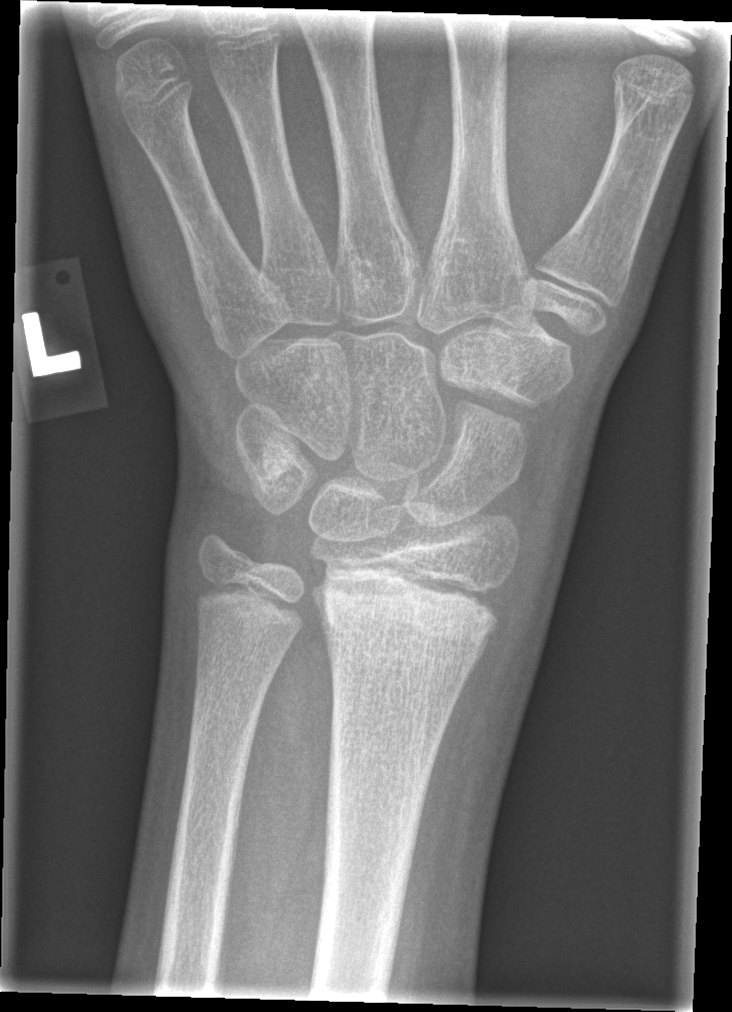

L wrist plain film | posteroanterior projection | boy, 11.6 yo
Coordinates are [x1, y1, x2, y2] in image pixels.
Fracture classified AO/OTA 23r-E/2.1.
Fracture: 315,554,507,654.